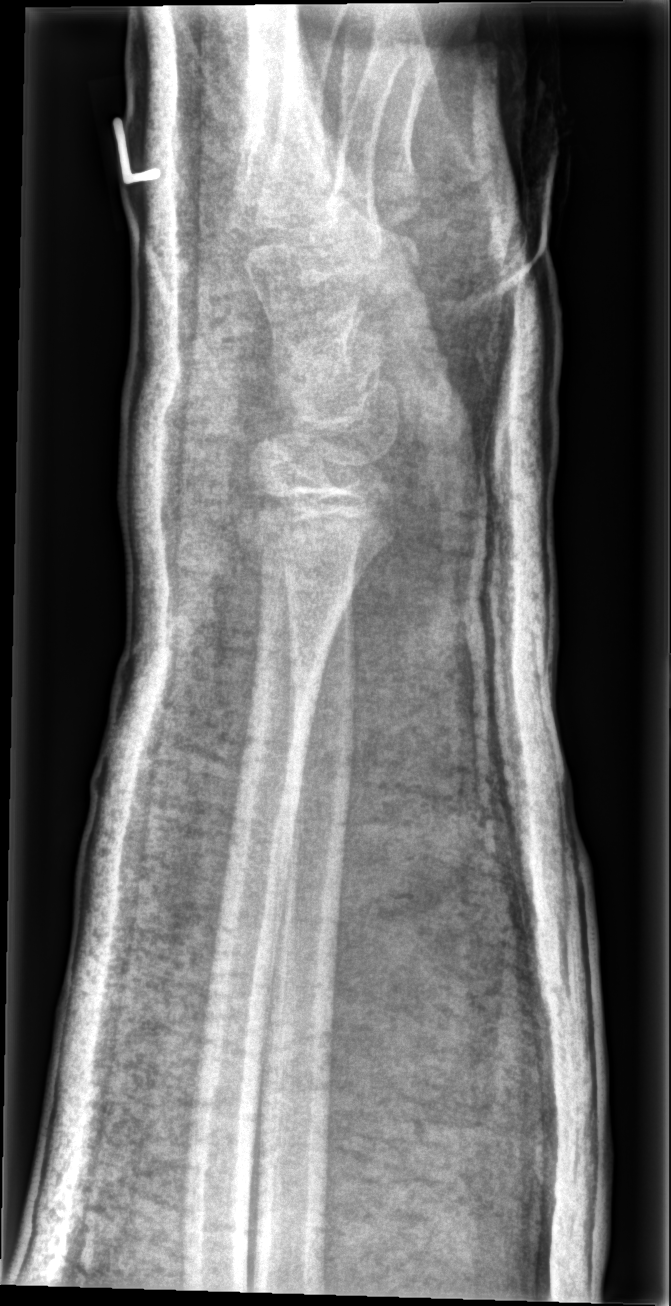

Lateral projection · L wrist XR · 12.2y M · cast in situ.
FINDINGS — (coordinates are [x1, y1, x2, y2] in image pixels) Fx: <232,512>-<380,599>. AO/OTA classification: 23r-M/3.1; 23u-E/7.